Lat view · R plain radiograph of the wrist · 16.4y M · presentation radiograph.
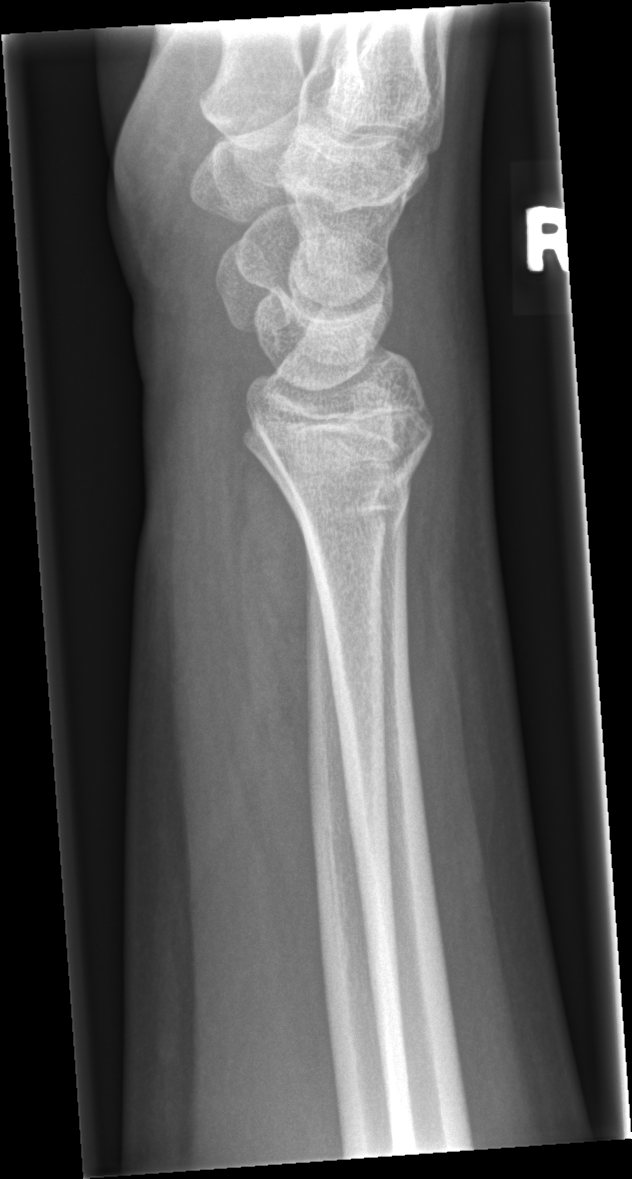
FINDINGS — Bone fracture identified at (left=274, top=396, right=438, bottom=535). Pronator sign — (left=222, top=391, right=314, bottom=817).